Right wrist plain film, lateral projection, female, 17.6 yo, initial study: 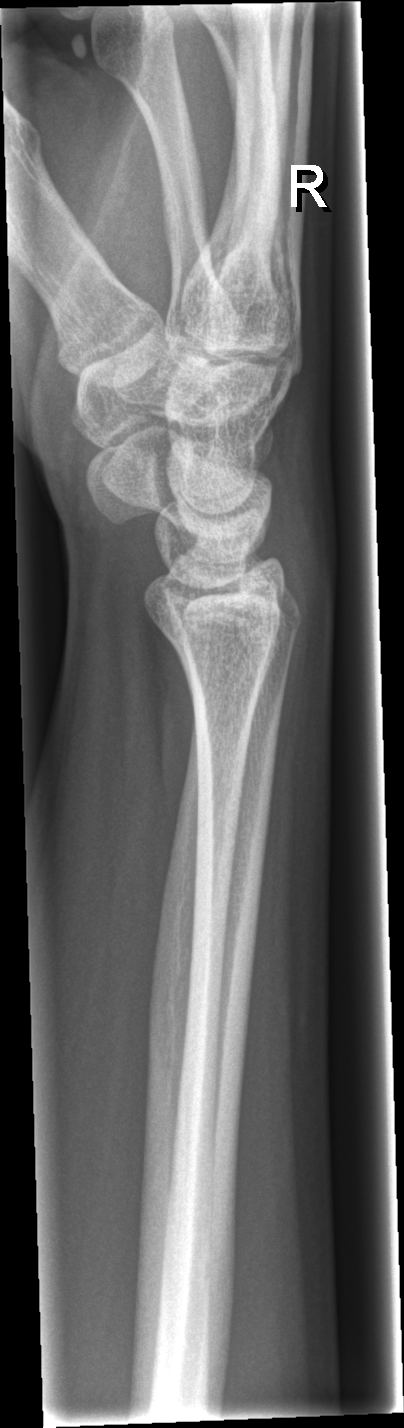 Fx: none.